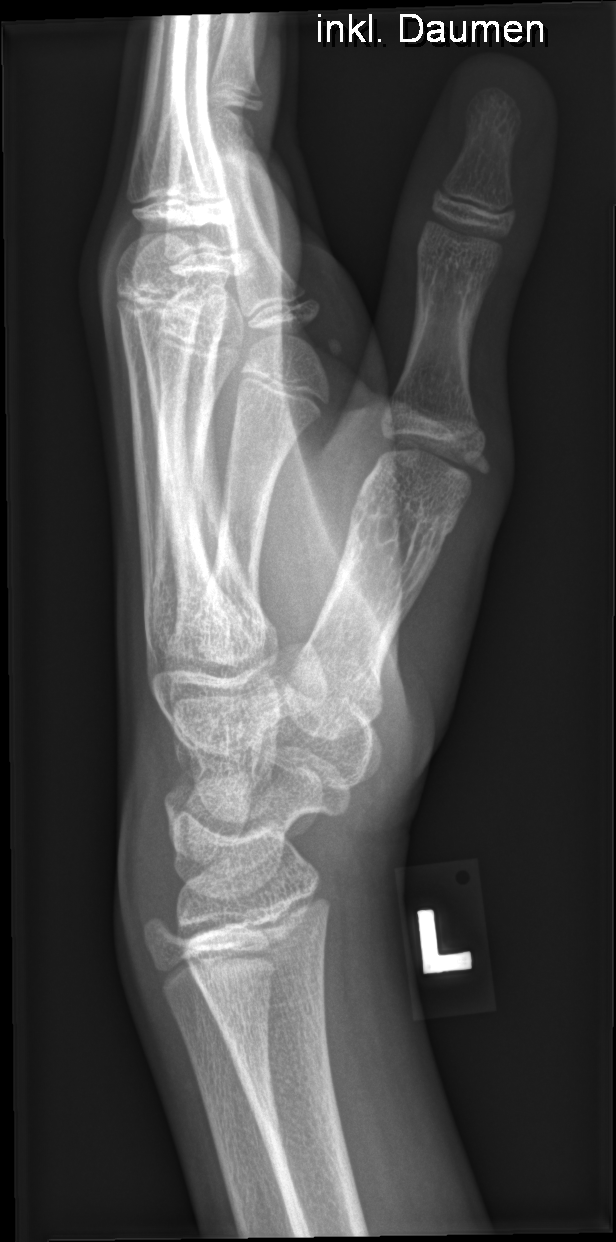
Lat · Lt pediatric wrist radiograph · 11.3-year-old female · image width 88.7 mm:
No fracture annotation.